Left wrist XR · lateral · in cast · 74.6 mm image width · 518x992 —

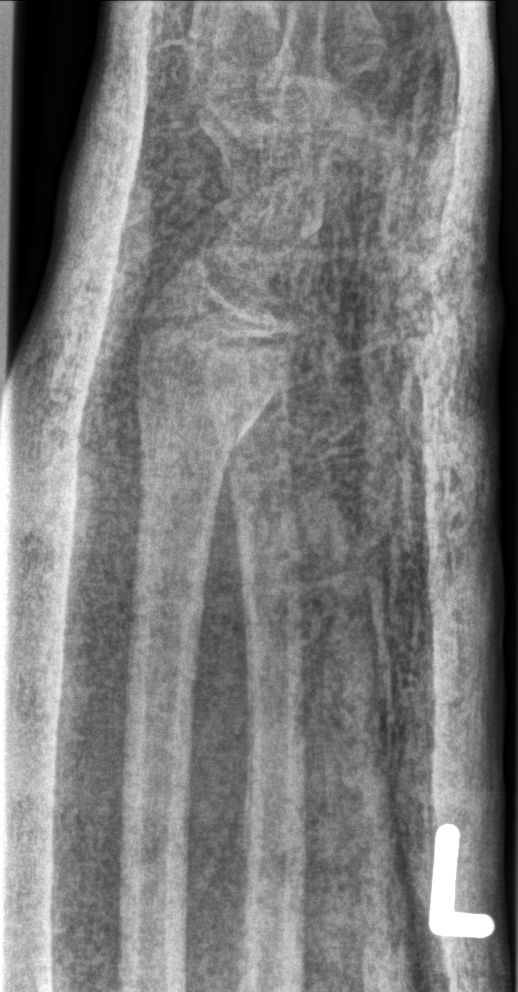 * One fracture at 134,399,254,478.